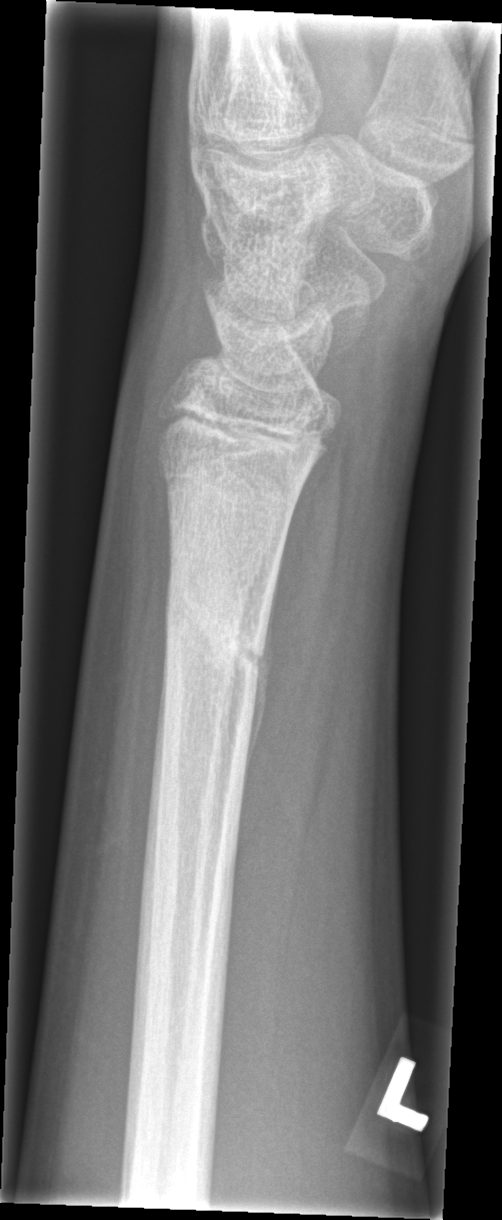 Lat view · Lt pediatric wrist radiograph · 14.5y M · 502 x 1220 px —
osteopenia: present
periostealreaction: 1 @ (left=245, top=587, right=276, bottom=785)
fracture: (left=161, top=581, right=270, bottom=688)